Lat view | right wrist plain radiograph of the wrist | age 11.2 y, boy | image 68.0 mm wide 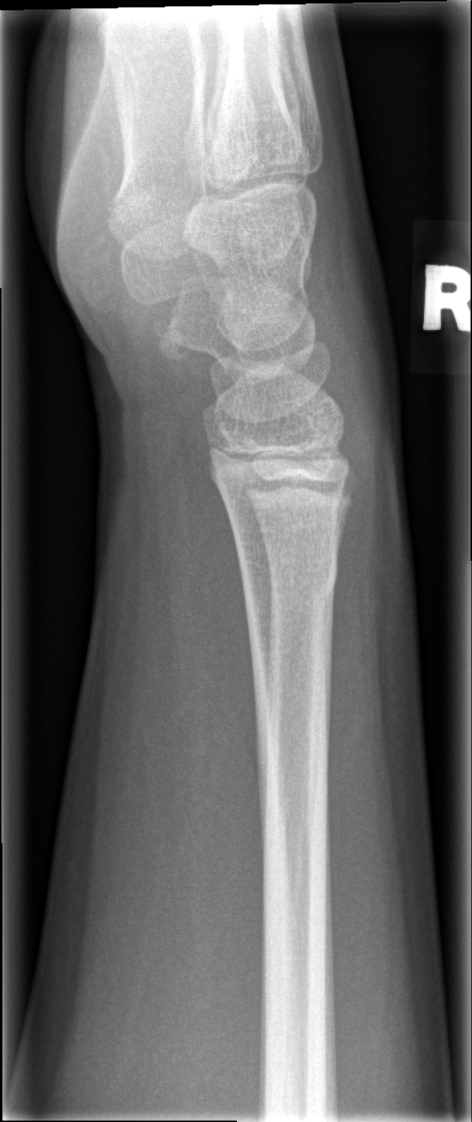

(coordinates are [x1, y1, x2, y2] in image pixels)
Q: AO code?
A: AO code 23r-M/2.1
Q: Locate any fractures.
A: Fracture: <236,547>-<346,606>